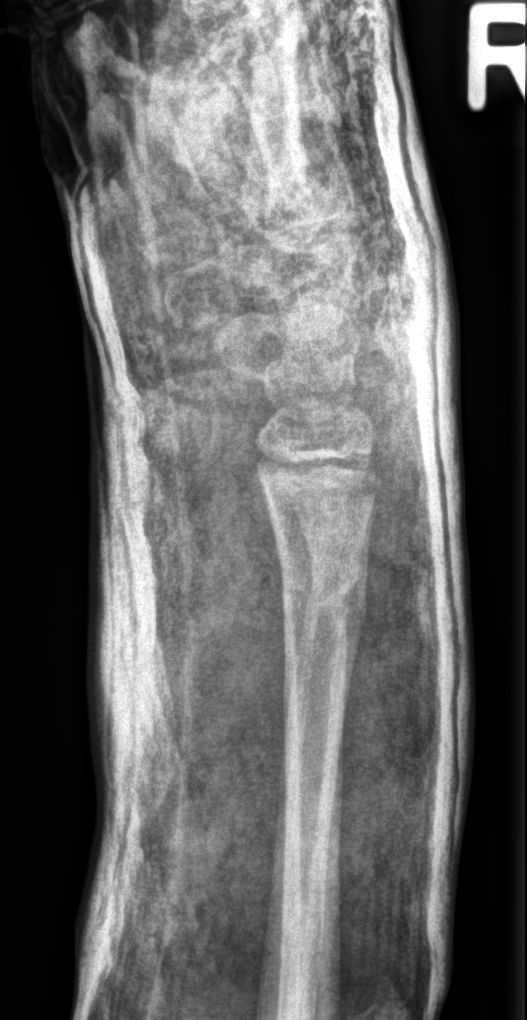
Right wrist radiograph, lateral projection, 10-year-old female —
• Fracture — [x1=280, y1=551, x2=372, y2=640].
• AO code 23r-M/3.1.